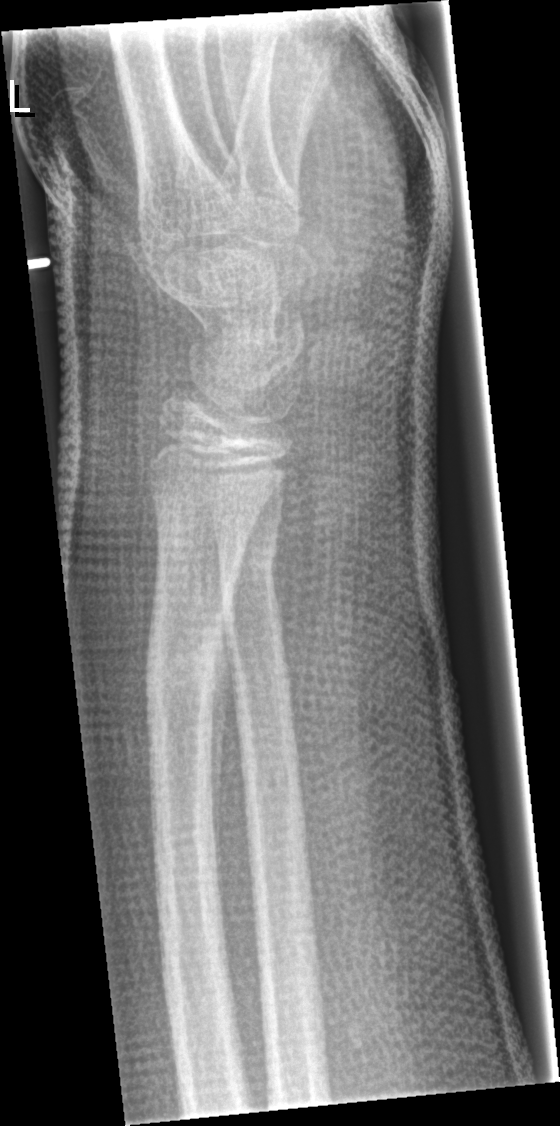 Lateral | L wrist plain film | 10.7-year-old girl | imaged through cast
FINDINGS — (bounding boxes in image-pixel xyxy) Bone fracture: [x1=140, y1=624, x2=233, y2=699] [x1=214, y1=530, x2=282, y2=601].